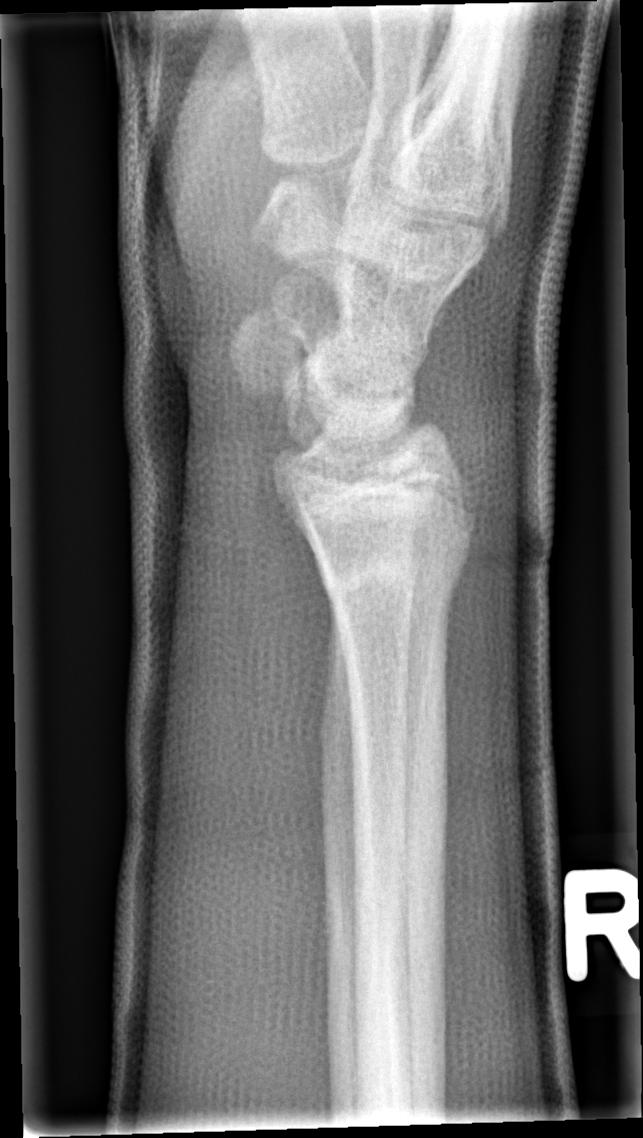 Lateral view | right wrist plain radiograph of the wrist | pediatric patient (boy, age 15.3) | follow-up | in cast | acquired on Siemens
Fx = 314 533 472 628